AP | Rt wrist plain film | findings marked uncertain by the reading radiologist | detector: Siemens | image size 641x1184.

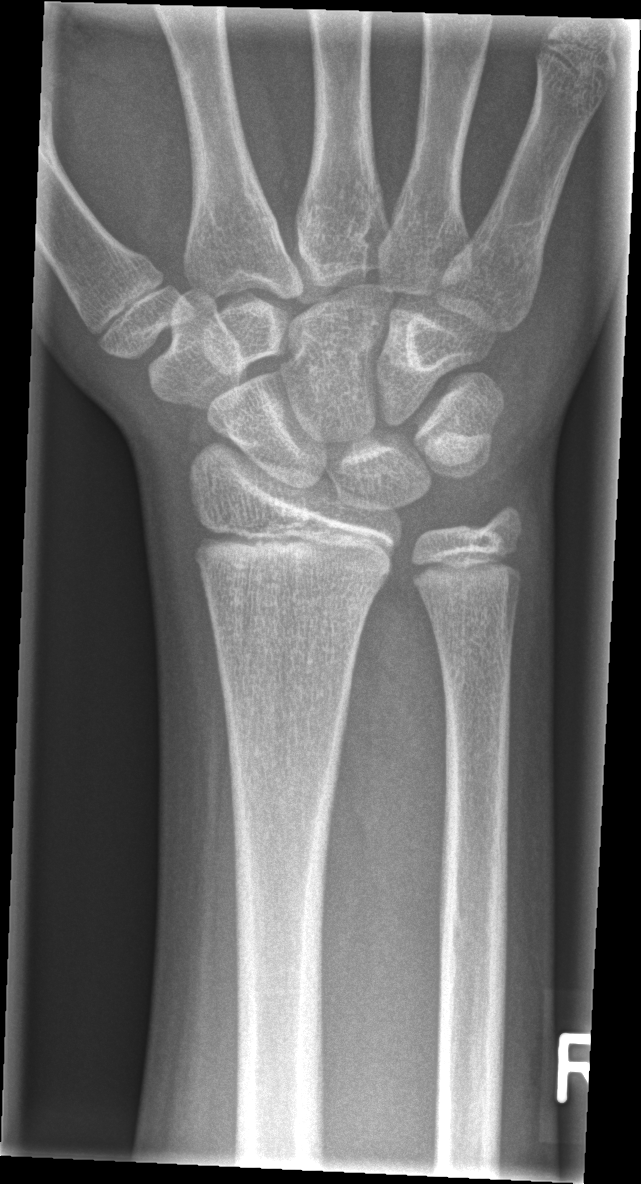
No fracture labeled.